Left wrist plain radiograph of the wrist; PA; imaged through cast.
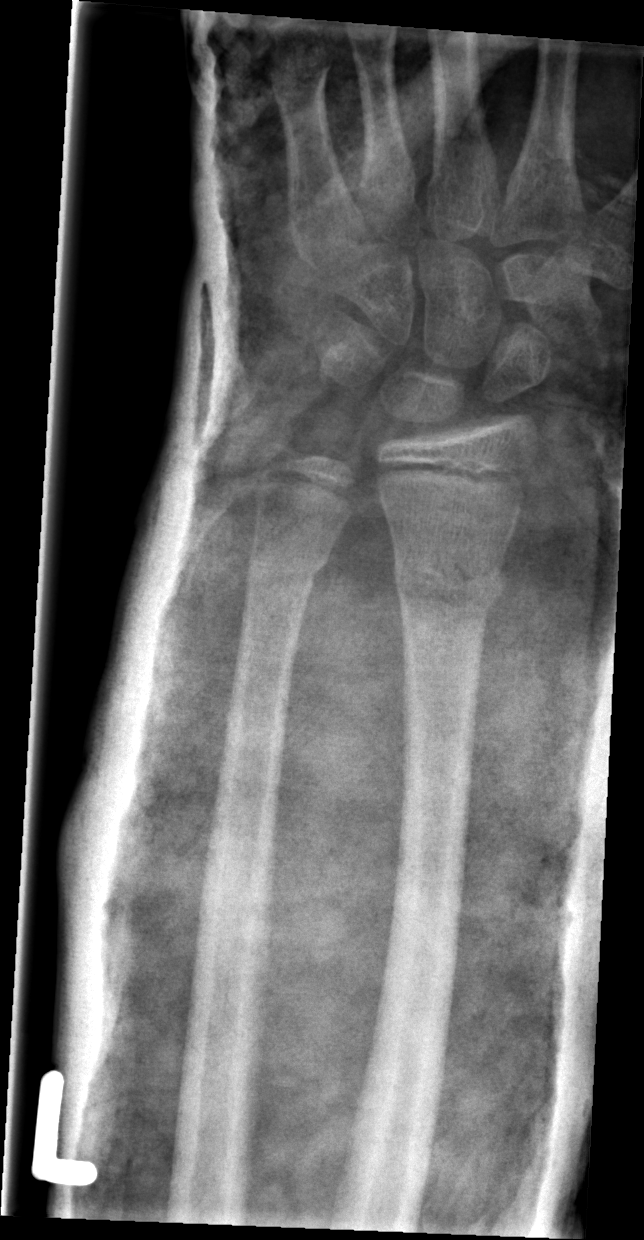

Fx: 2 @ 387 544 510 624; 245 537 336 603
AO classification: 23r-M/3.1; 23u-M/2.1